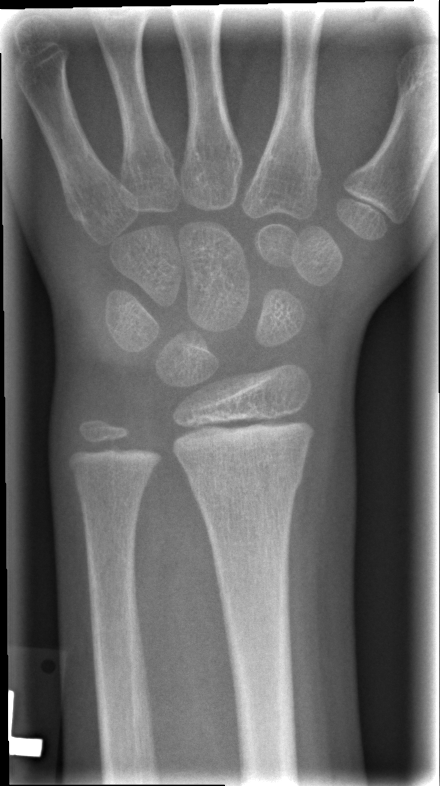

AP | left pediatric wrist radiograph | age 6.5 y, female
FINDINGS: (bounding boxes in image-pixel xyxy) Bone fracture — 187 462 306 513.